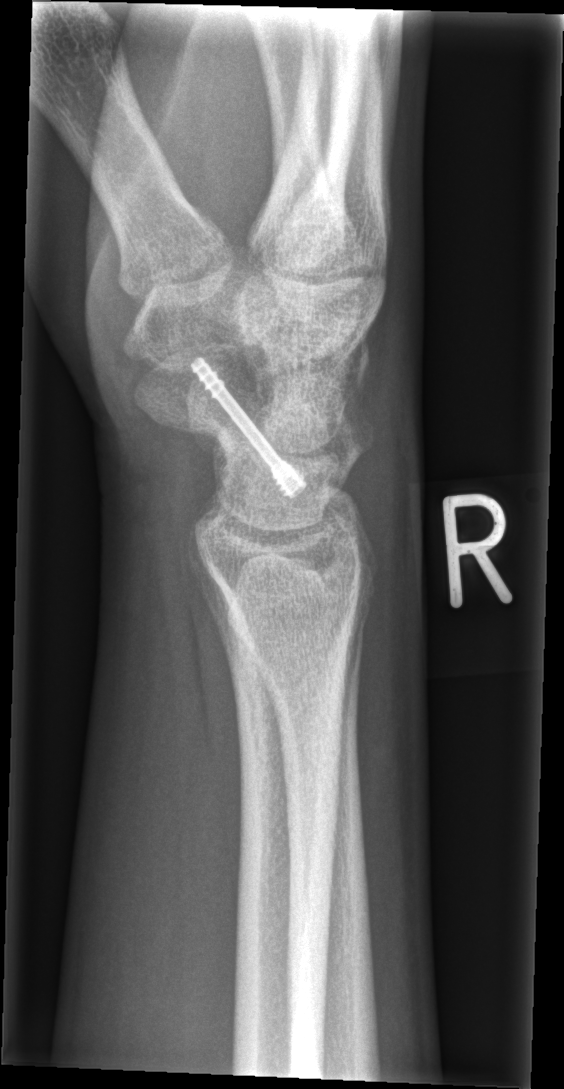 Lateral view | right wrist radiograph:
(boxes as x1,y1,x2,y2 (top-left / bottom-right, pixel units))
AO classification = 72B(b)
Bone fracture = present but not clearly seen in this view
Metal = 1 @ (left=187, top=359, right=304, bottom=496)